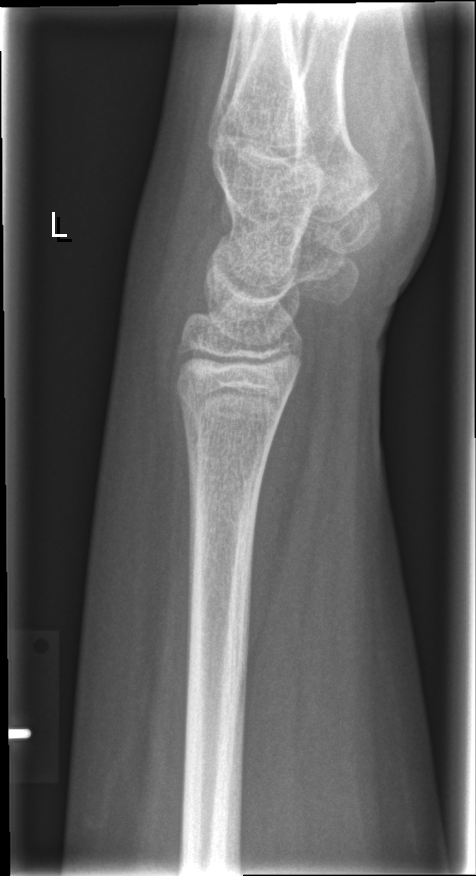

Lateral, left wrist radiograph, 11.1y F:
Findings: (coordinates are [x1, y1, x2, y2] in image pixels) One Fx at [x1=173, y1=374, x2=288, y2=452]. AO/OTA classification: 23r-M/2.1.